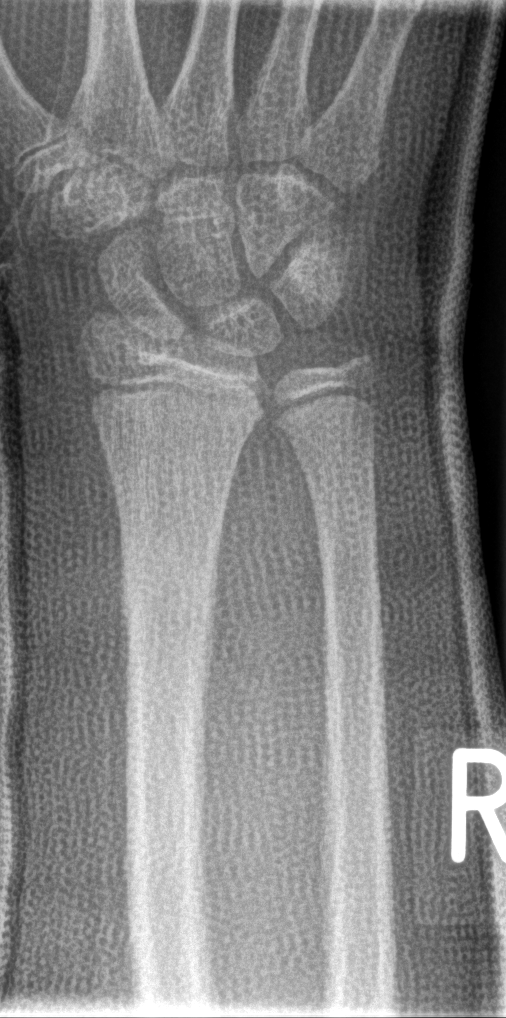 Rt wrist X-ray | frontal | age 10.4 y, female | in cast —
(bounding boxes in image-pixel xyxy)
AO/OTA = 22r-D/2.1
Fx = 1 @ [113, 560, 220, 639]